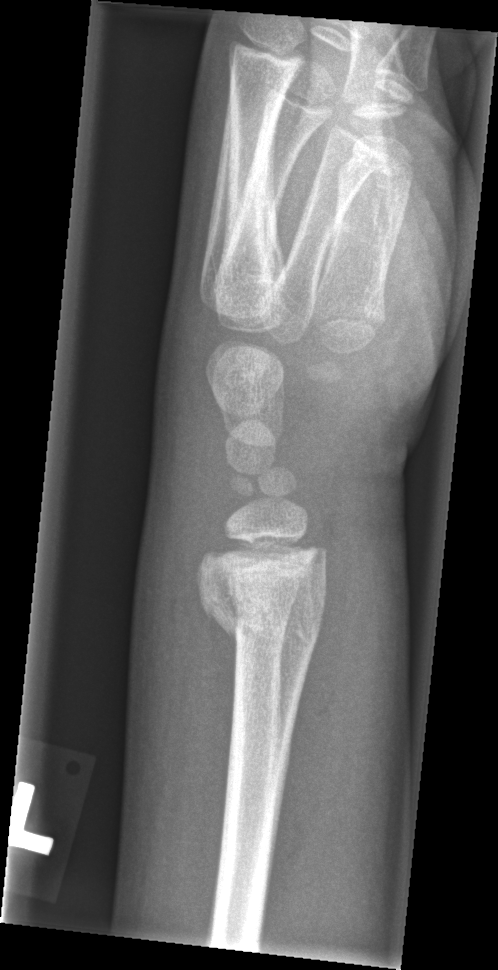
Left plain radiograph of the wrist · lat · age 7.4 y, boy · presentation radiograph:
AO code 23-M/2.1. Bone fracture identified at [x1=194, y1=575, x2=330, y2=656].